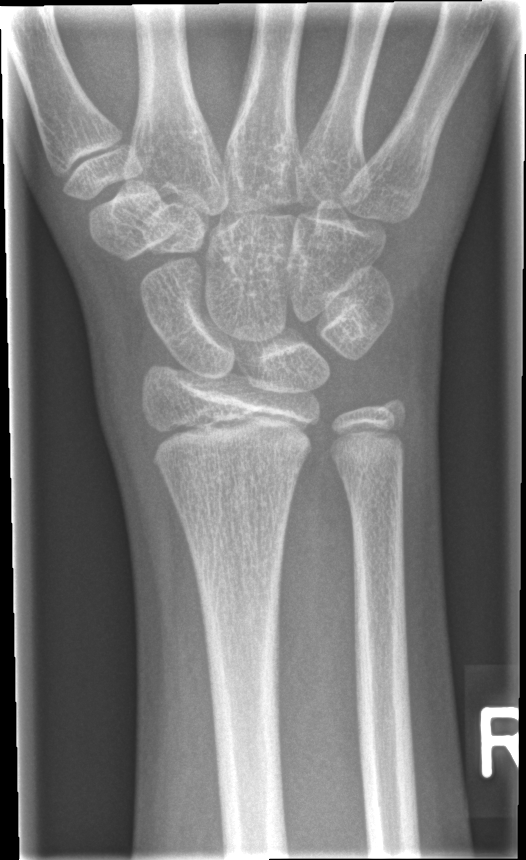
Right wrist plain film | PA projection | age 10.1 y, female | 526 x 860 px:
FINDINGS: No fracture bounding box.